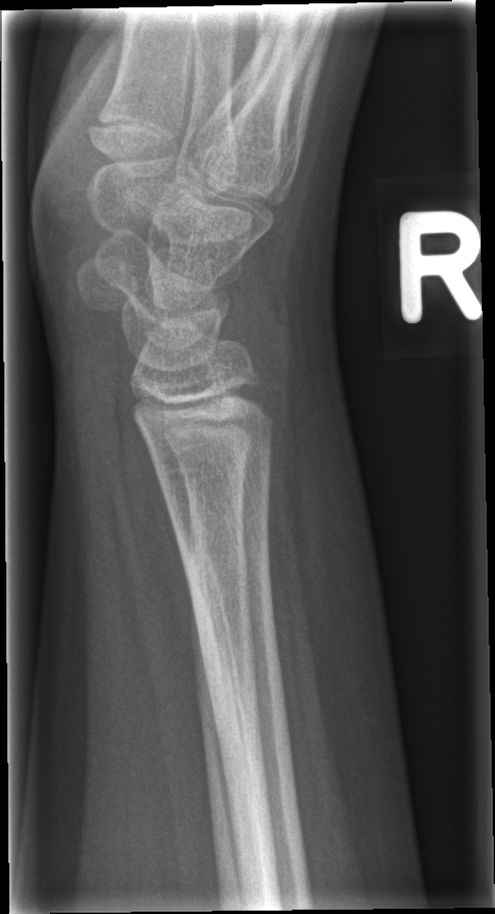 Lat | right wrist plain radiograph of the wrist
{"_coords": "coordinates are [x1, y1, x2, y2] in image pixels", "fracture": "[186, 526, 281, 774]"}